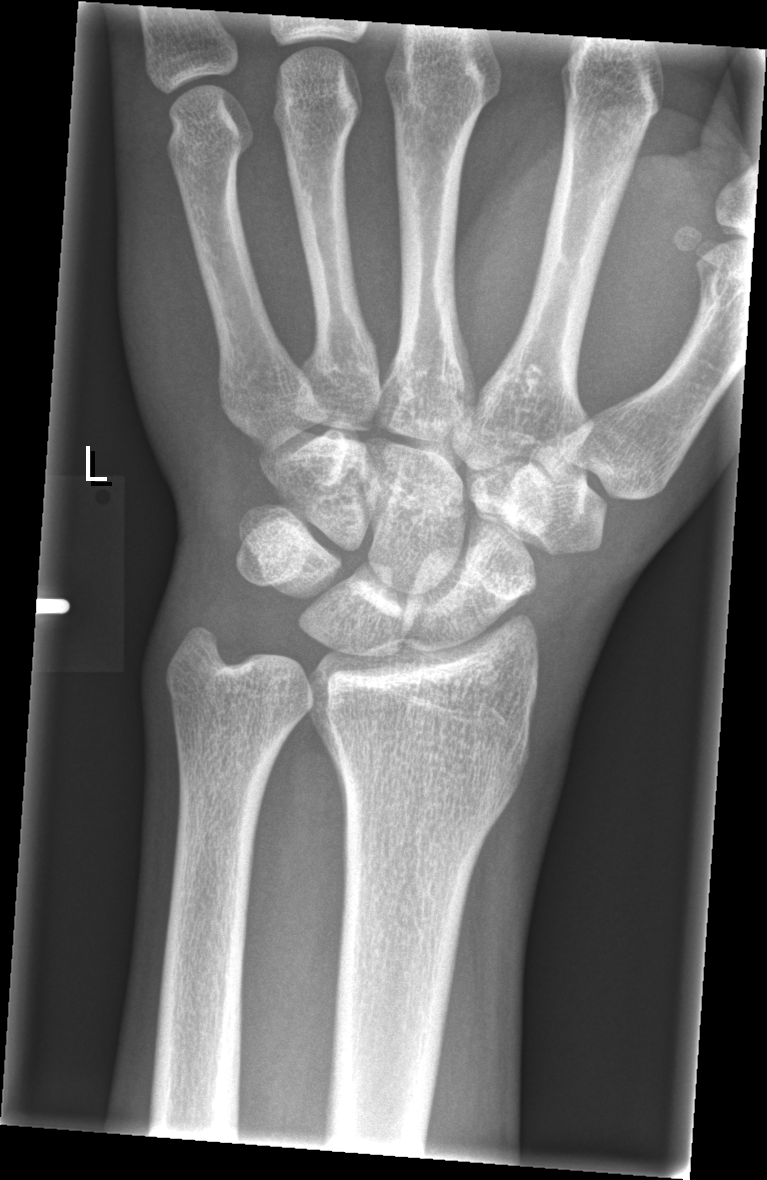

PA · L wrist radiograph · boy, 17 yo · detector: Siemens —
* AO code 72B(b).
* Fx present but not clearly seen in this view.